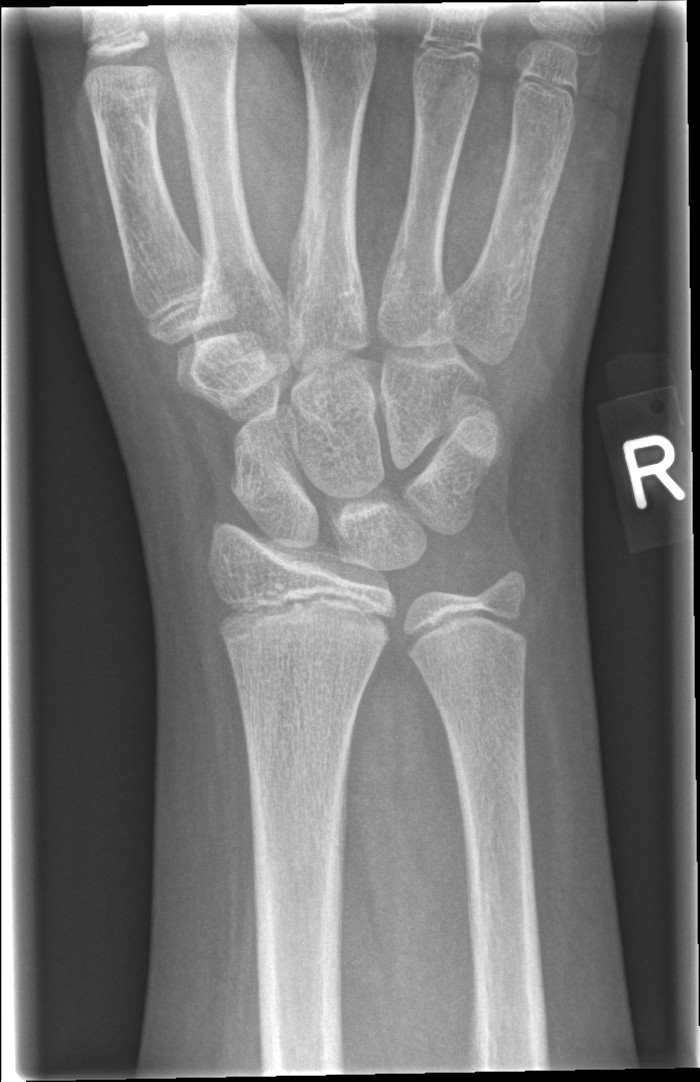 Right wrist XR, AP projection, 13.7-year-old male, presentation radiograph —
No fracture annotation.